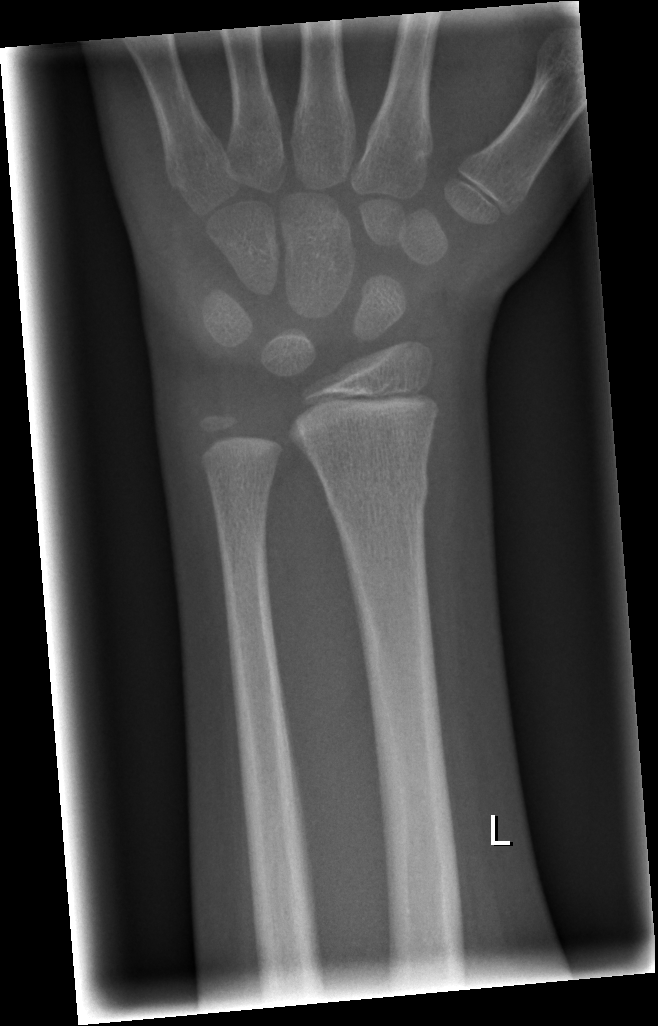

PA/AP view; left wrist plain radiograph of the wrist; initial study
(bounding boxes in image-pixel xyxy)
AO code: 23r-M/2.1
fracture: 320 466 432 524